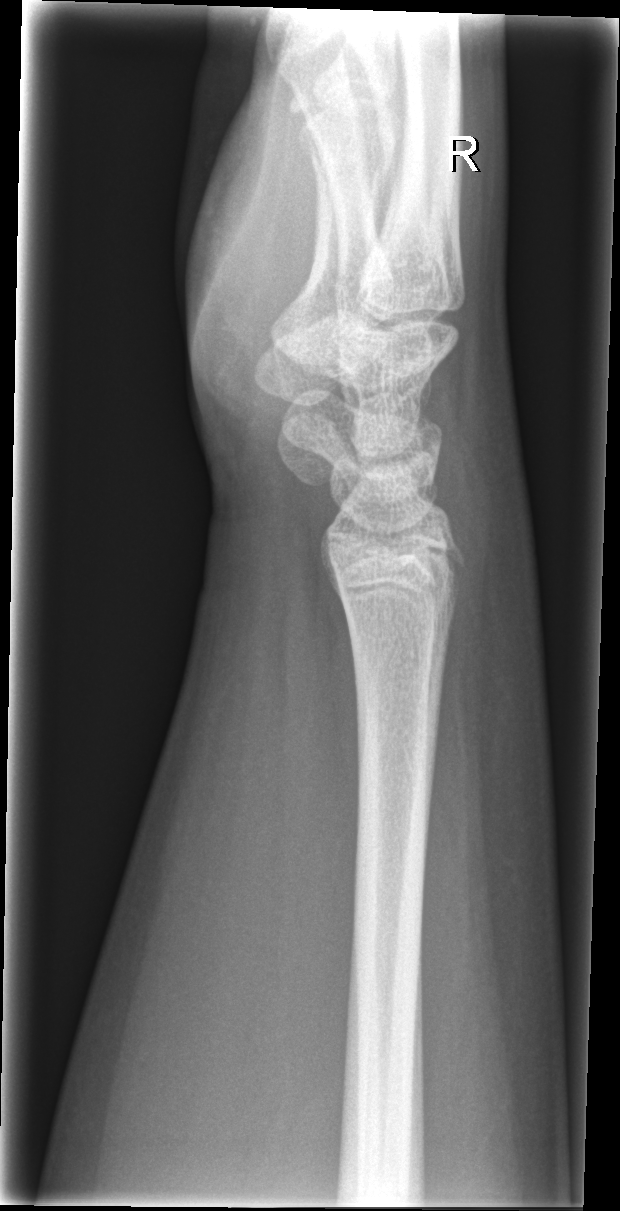

Rt wrist radiograph, lateral, 89.3 mm image width —
FINDINGS: Fx: none.